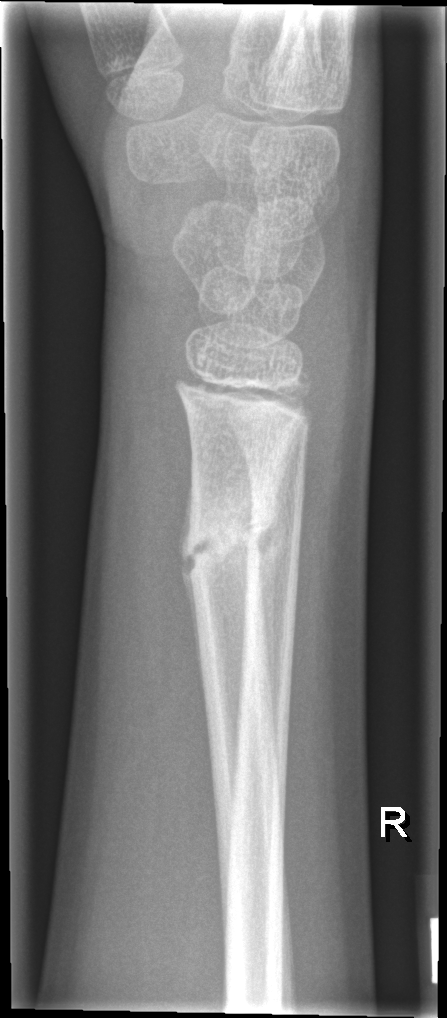

Lateral projection, Rt wrist plain film, age 9.9 y, male, follow-up.
Fx: 1 @ [178, 499, 281, 589]
periosteal new bone: 2 @ [252, 432, 297, 727]; [178, 488, 198, 666]